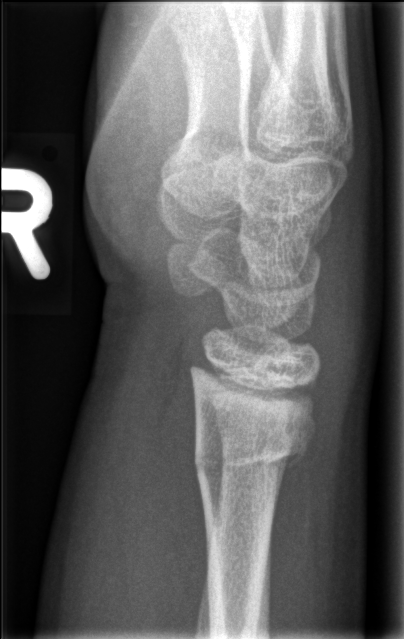
Right wrist radiograph | lateral view | 58.2 mm image width | 404 x 639 px —
Findings: (pixel coordinates, top-left origin, xyxy) AO code 23r-M/3.1; 23u-E/7. Pronator quadratus fat-pad sign — 116 363 208 639. One fracture at 193 383 317 479.